Lt wrist X-ray, posteroanterior projection, image width 74.3 mm, 516x1074 —

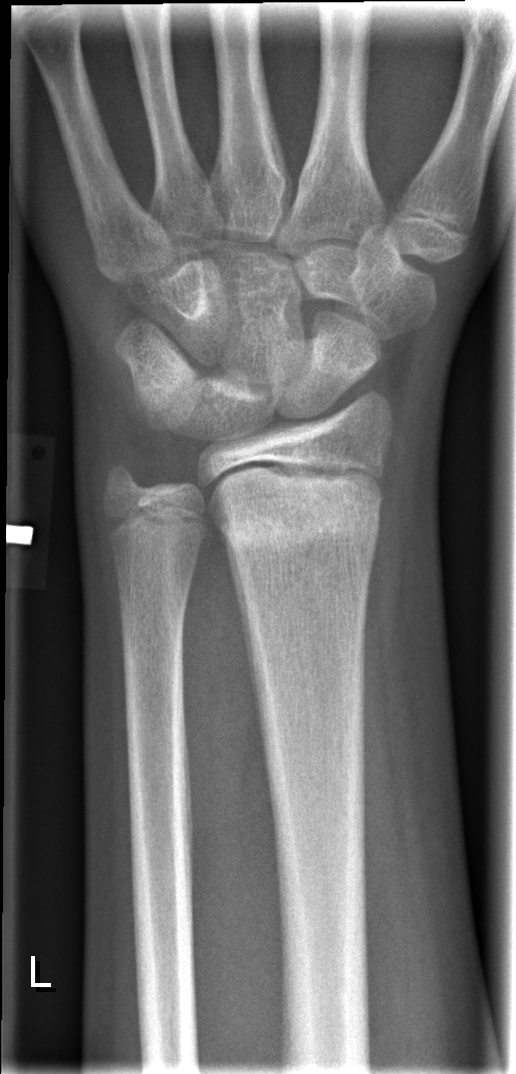 Q: AO code?
A: AO code 23r-M/3.1
Q: Any periosteal thickening?
A: Periosteal reaction: (218, 527, 267, 759)
Q: Fracture present?
A: Fx identified at (212, 481, 383, 561)